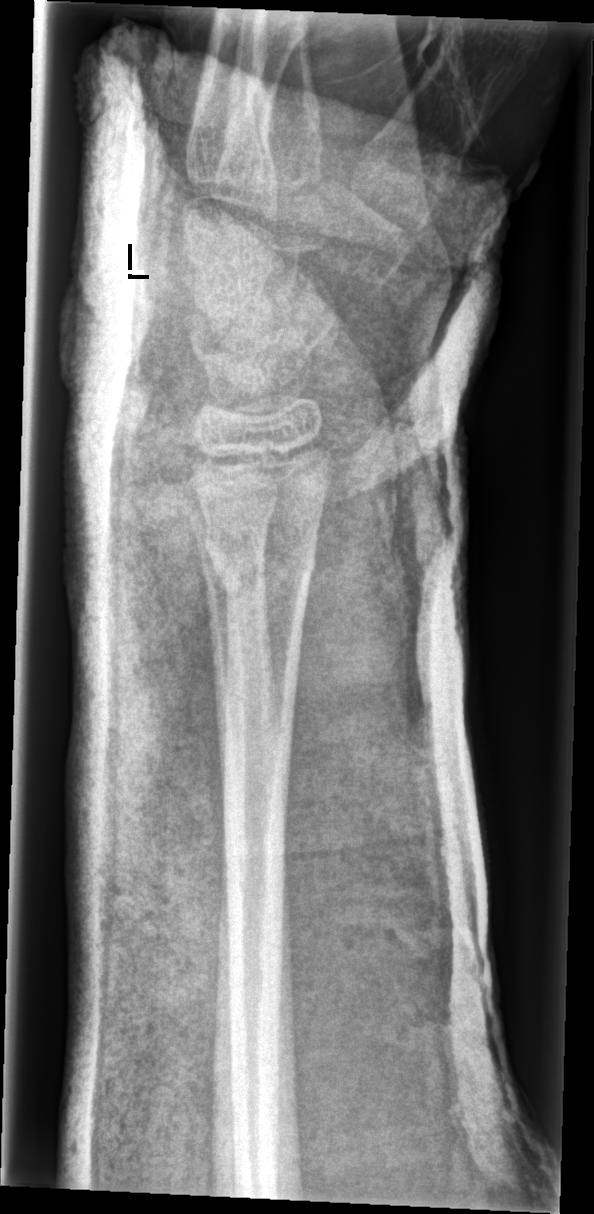 Lat projection · left wrist XR · pediatric patient (male, age 10.1) · subsequent exam · imaged through cast · image size 594x1214:
ao: 23r-M/3.1; 23u-E/7
fracture: (left=199, top=503, right=320, bottom=601)